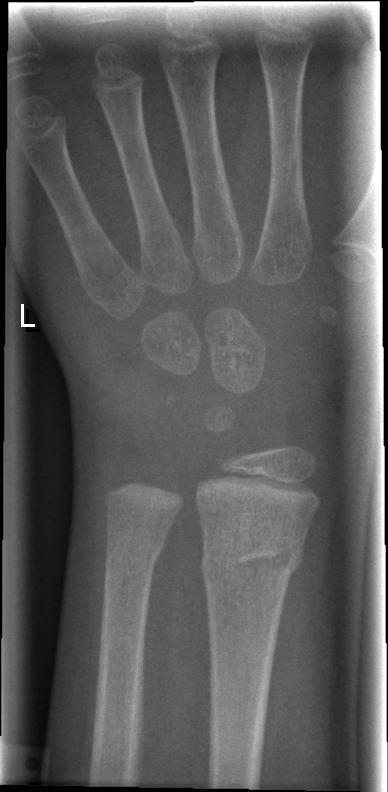 PA/AP · left wrist pediatric wrist radiograph.
Q: Fracture present?
A: Fracture identified at (194, 529, 309, 589) (98, 525, 171, 571)